PA/AP | right wrist radiograph
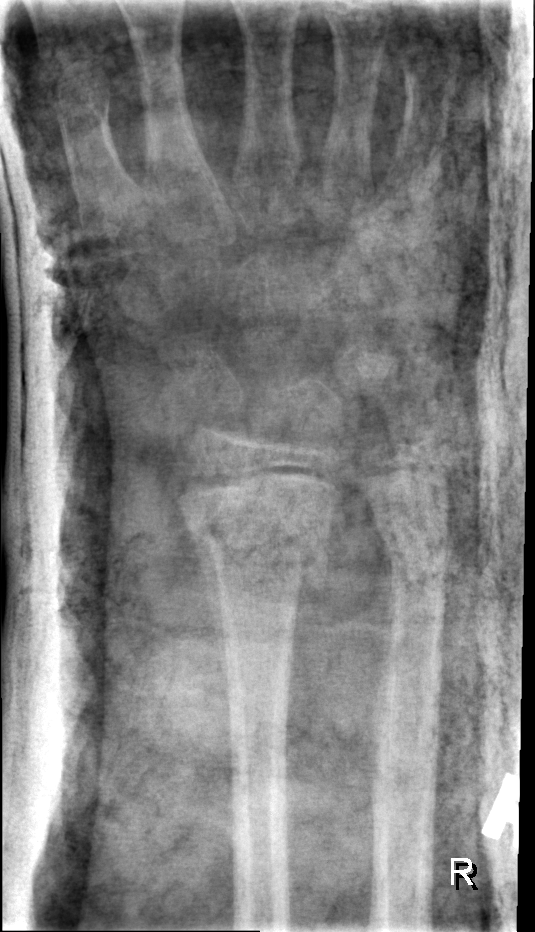
FINDINGS: Periosteal reaction: 181 509 229 729. Two bone fractures at 182 485 338 570; 367 504 455 586.